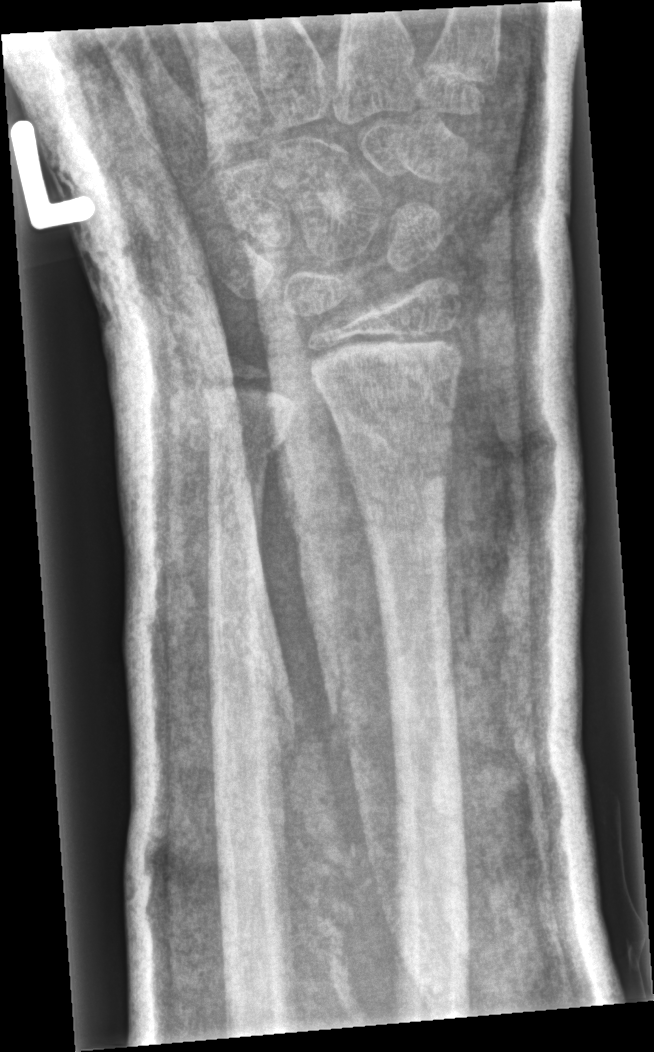

PA/AP view; L wrist radiograph; pediatric patient (male, age 10.6); cast present.
* Two bone fractures at (left=339, top=433, right=455, bottom=502), (left=202, top=421, right=291, bottom=472).
* Fracture classified AO/OTA 23-M/2.1.